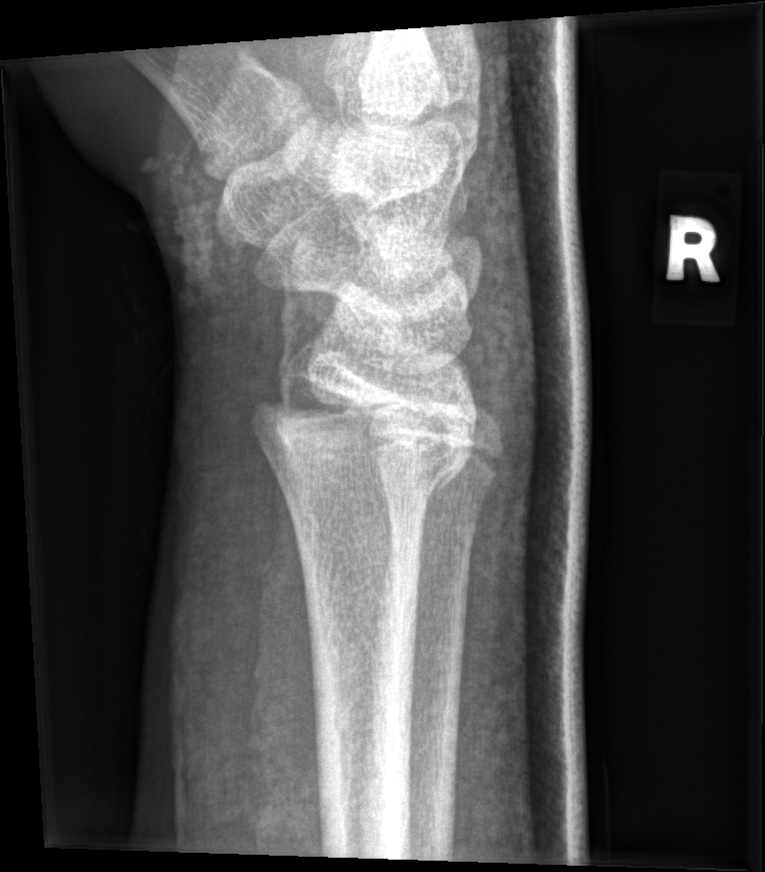 R wrist radiograph | lateral | 15.5-year-old male | Siemens —
Fracture identified at 242 376 486 501. AO code 23r-E/2.1; 23u-E/7.